Rt wrist radiograph, oblique projection, acquired on Siemens, 91.2 mm image width, image size 633x680:
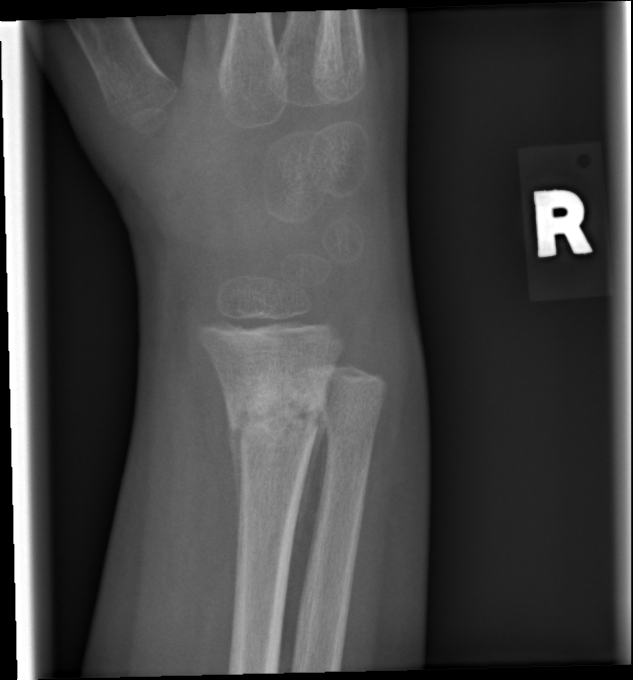
{"periostealreaction": "293 401 329 543 | 228 425 242 526 | 316 417 329 525", "fracture": "1 @ 218 377 336 455", "osteopenia": "present", "ao": "23r-M/3.1; 23u-M/2.1"}